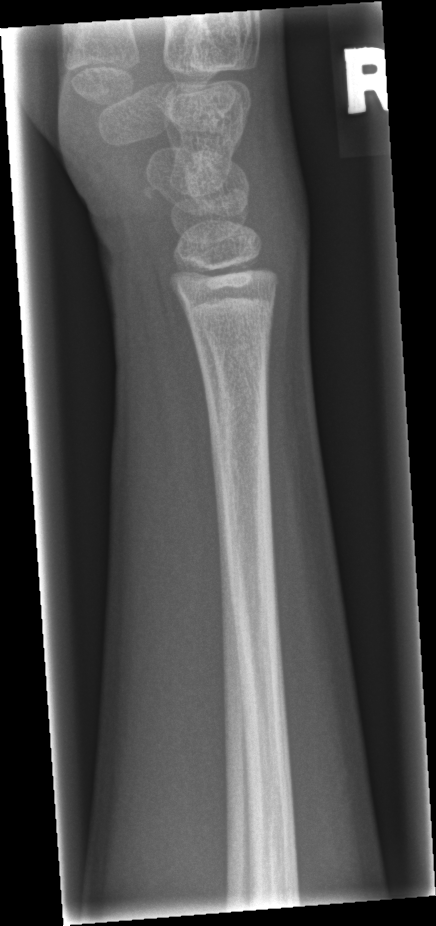

Right wrist radiograph; lateral; acquired on Siemens:
Fracture: none labeled